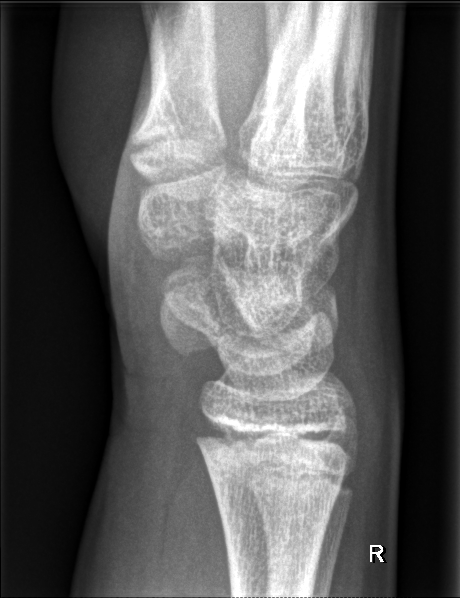
Rt wrist X-ray | lat | initial study | detector: Siemens | image size 460x598 —
No fracture labeled.